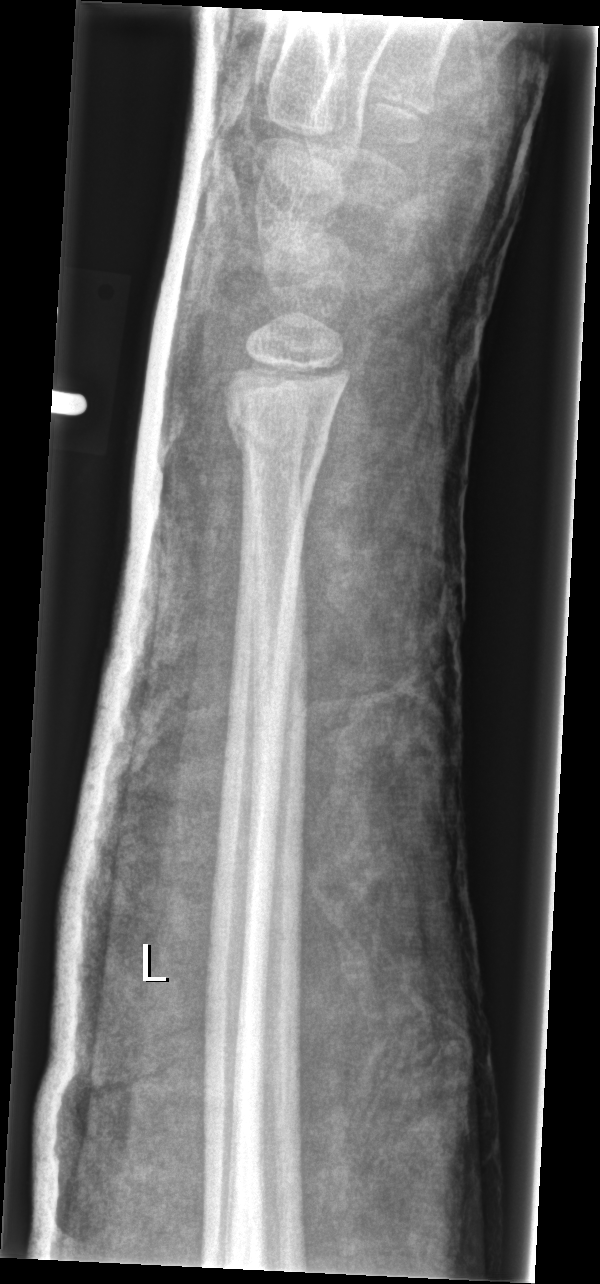
Lateral | L wrist X-ray | follow-up | cast in situ | detector: Siemens | 600 x 1284 px:
Fracture: [222, 406, 334, 478]. AO/OTA classification: 23r-M/2.1.